Lat projection | left wrist plain radiograph of the wrist | subsequent exam:

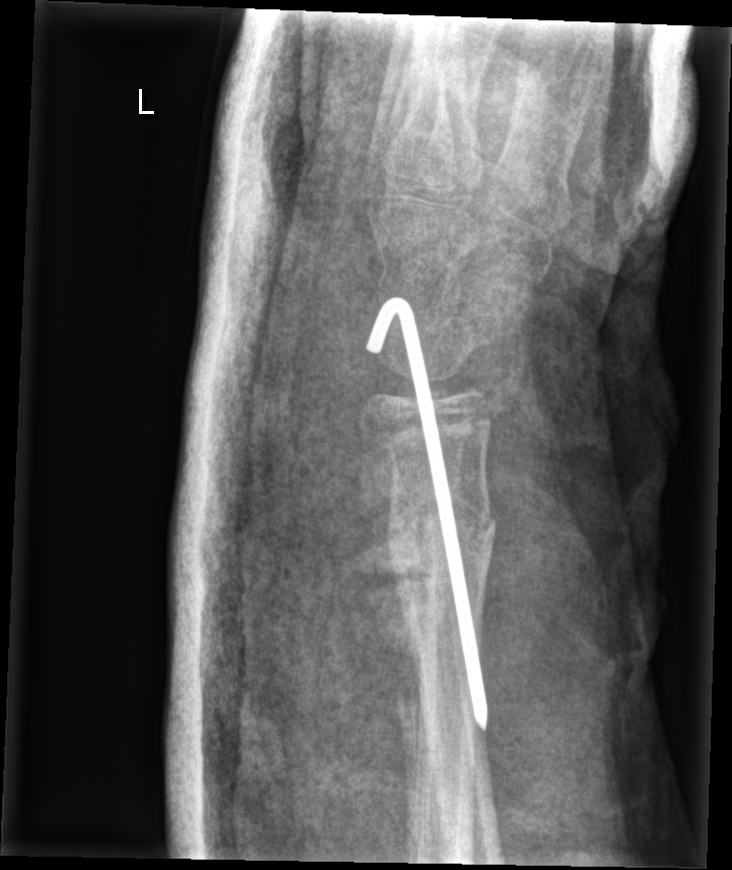
Fx identified at (391, 501, 499, 633).
One metallic implant at (363, 294, 490, 735).